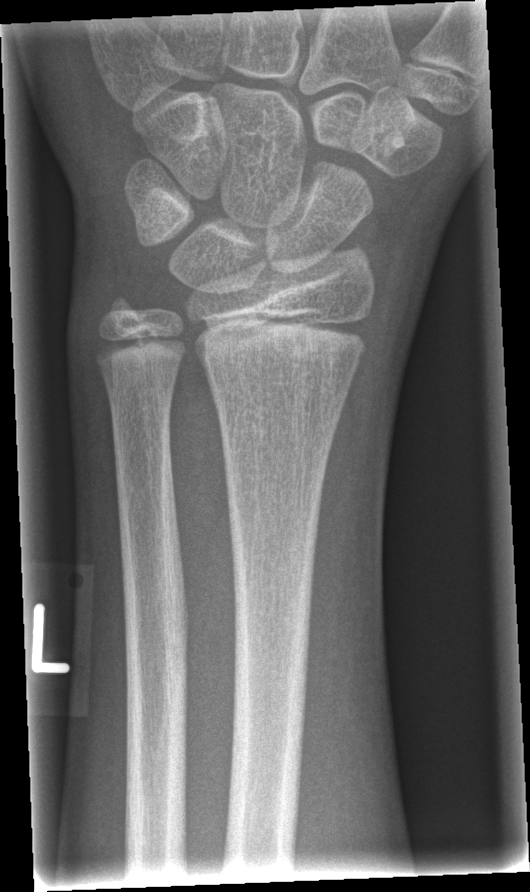 Left wrist plain film · AP view · girl, 10.8 yo · Siemens —
No Fx annotated.